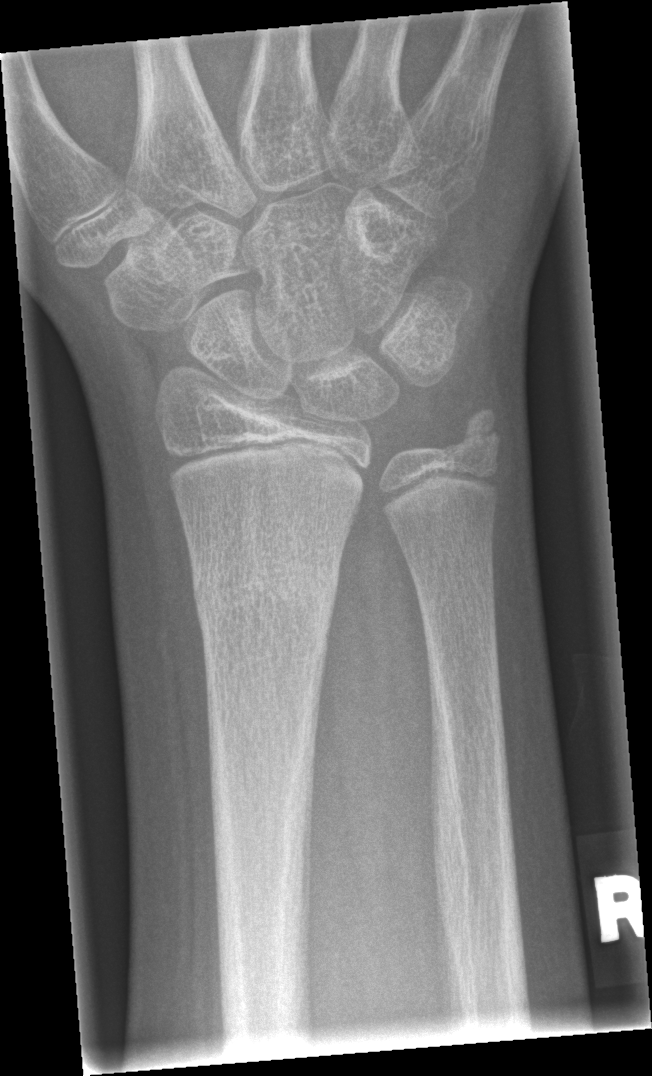
Rt pediatric wrist radiograph, posteroanterior projection, 13.8y M, 652 by 1076 pixels —
Pixel coordinates, top-left origin, xyxy. Fx — (left=189, top=557, right=342, bottom=628); (left=444, top=399, right=509, bottom=463). AO/OTA classification: 23r-M/2.1; 23u-E/7.